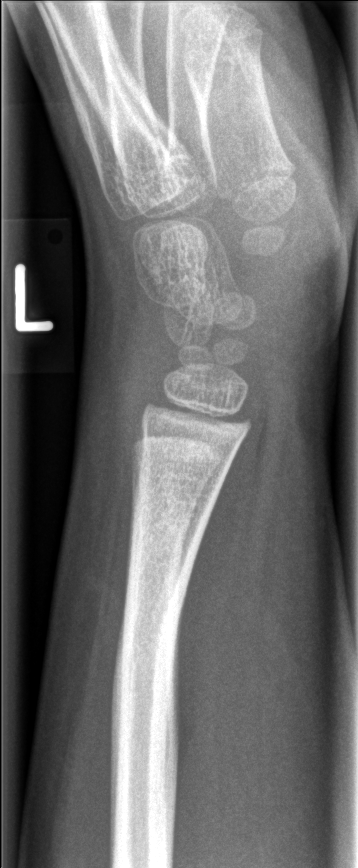

Left pediatric wrist radiograph; lat; pediatric patient (boy, age 7):
Osteopenia. AO/OTA classification: 22r-D/1.1. Fracture — 106,570,194,755.